R pediatric wrist radiograph | lateral view | pediatric patient (girl, age 12.2):
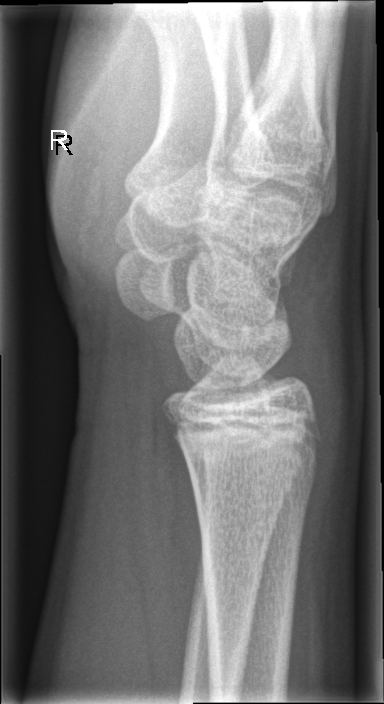

Fracture: none labeled.